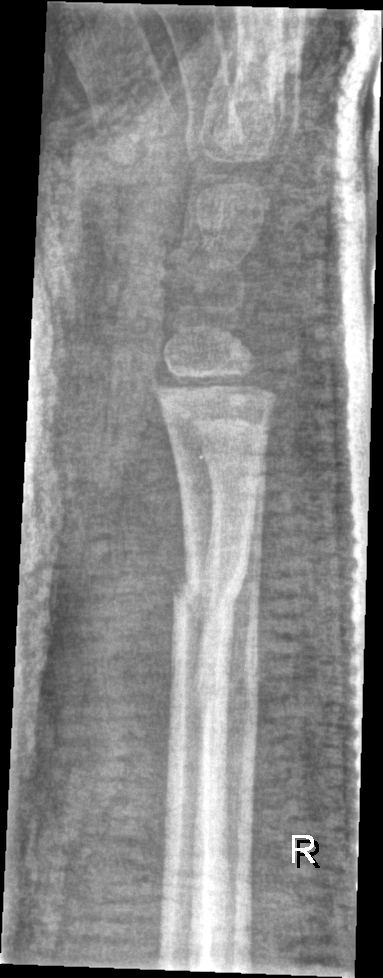
R wrist radiograph | lateral projection | subsequent exam | Siemens | 383 by 978 pixels —
Boxes as x1,y1,x2,y2 (top-left / bottom-right, pixel units). One Fx at (167, 568, 247, 629).